Left wrist XR; posteroanterior view —
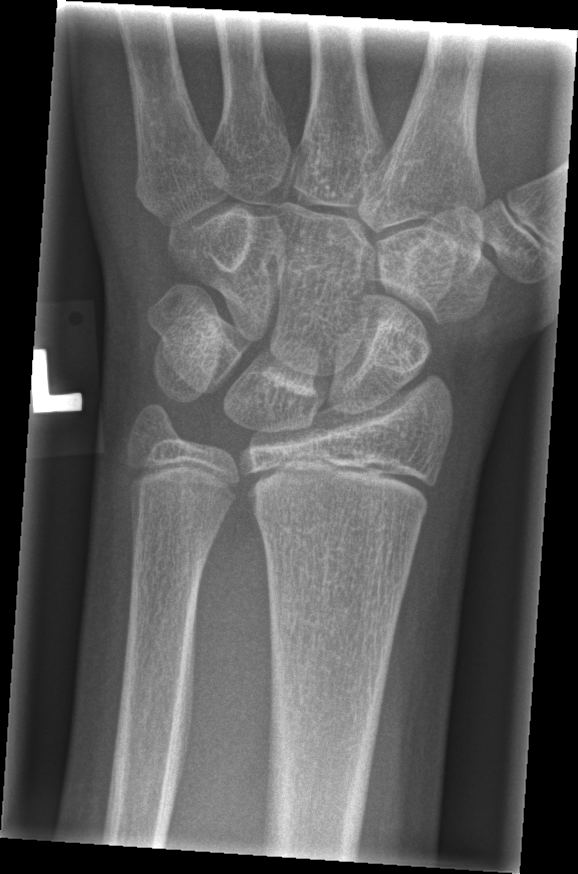

* No fracture bounding box.